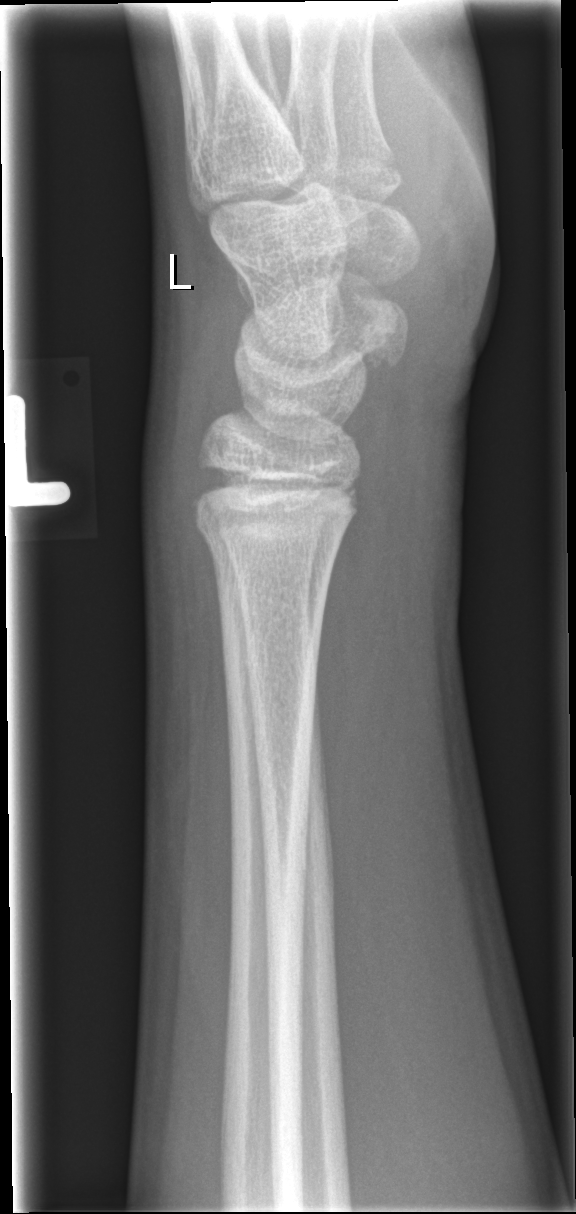
Lateral view; L pediatric wrist radiograph; image 82.9 mm wide; 576 x 1214 px:
One positive pronator fat-pad sign at 314 494 391 819. AO/OTA classification: 23r-M/2.1. Bone fracture: 186 495 353 568.